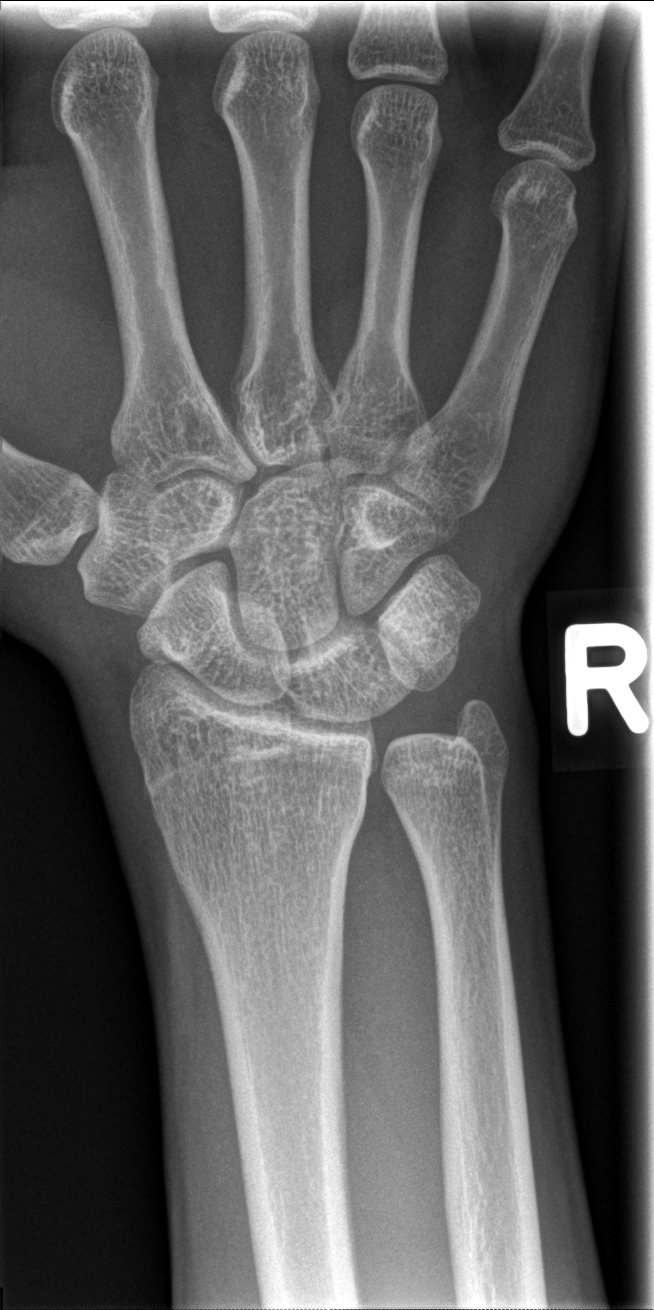

Right wrist radiograph; PA/AP projection; presentation radiograph; acquired on Siemens; 94.2 mm image width; 654 by 1310 pixels.
No fracture annotation.